L wrist XR | lat projection | presentation radiograph | 56.4 mm image width | image size 392x1098 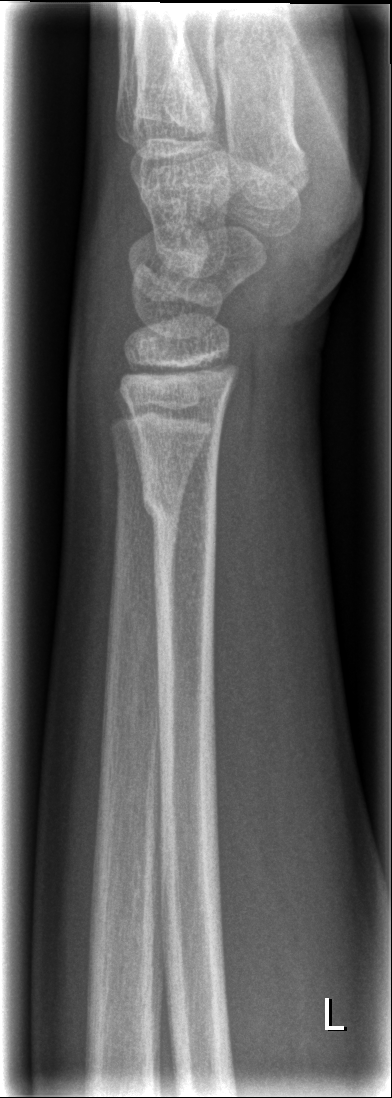

Fracture: (left=137, top=473, right=222, bottom=534)